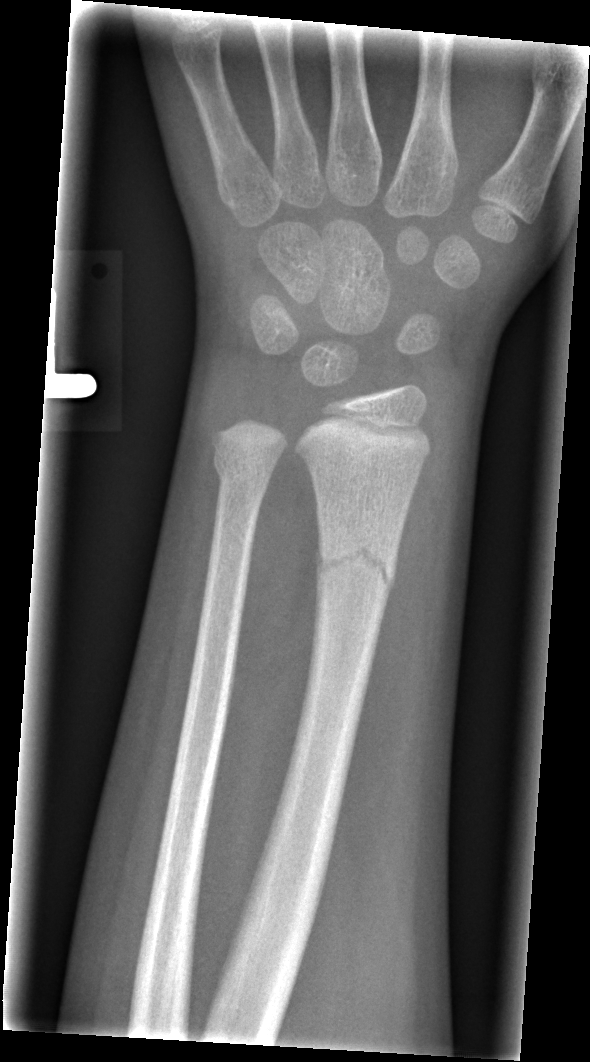
Lt wrist XR; PA; image width 85.0 mm:
FINDINGS: AO/OTA classification: 23r-M/3.1; 23u-M/2.1. Two bone fractures at (left=313, top=529, right=399, bottom=600); (left=210, top=440, right=283, bottom=492).